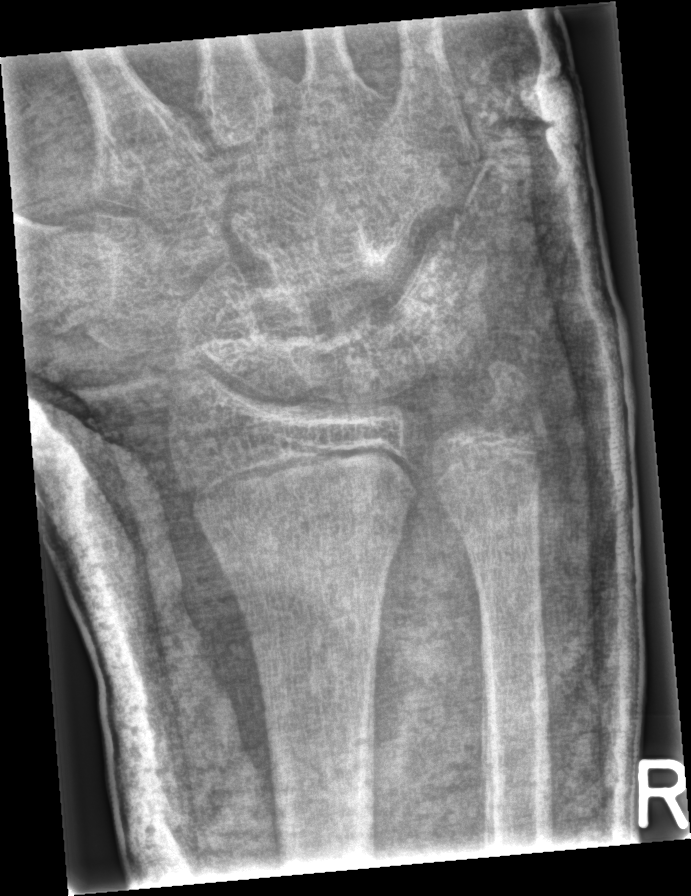
Posteroanterior view, right pediatric wrist radiograph, detector: Siemens, image size 691x896:
Osteopenia = present
Fracture = 2 @ [x1=208, y1=485, x2=416, y2=568] [x1=480, y1=359, x2=542, y2=444]
AO code = 23r-M/3.1; 23u-E/7